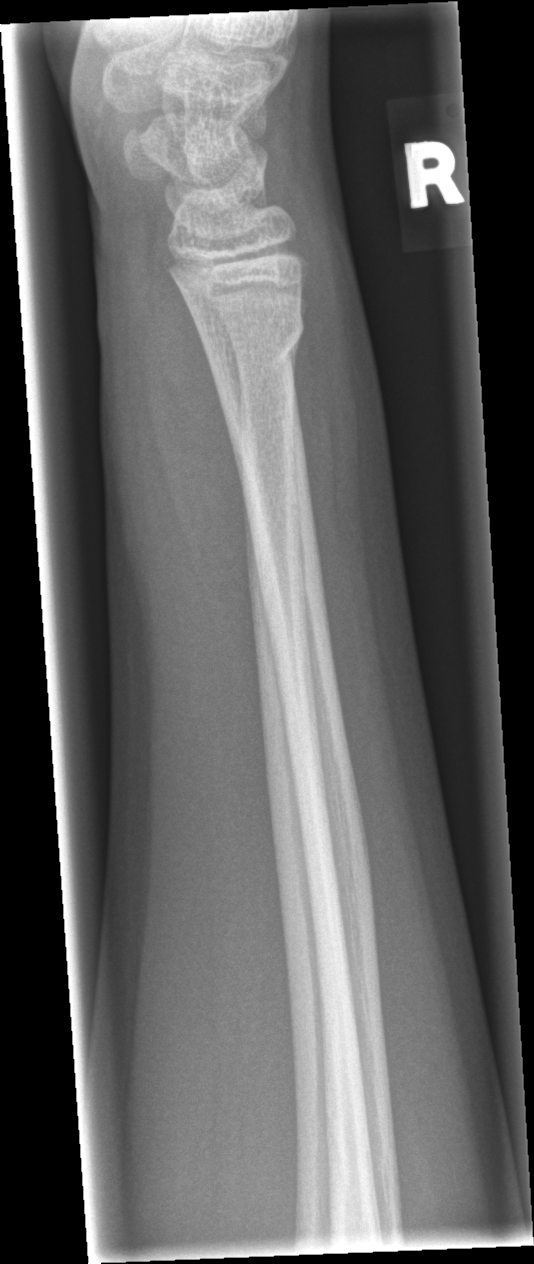

R wrist plain film | lat projection | pediatric patient (girl, age 8.8) | acquired on Siemens | 534 x 1264 px:
  # boxes as x1,y1,x2,y2 (top-left / bottom-right, pixel units)
  pronatorsign: 1 @ 138 238 258 674
  ao: 23r-M/2.1; 23u-E/7
  fracture: 1 @ 197 314 309 399